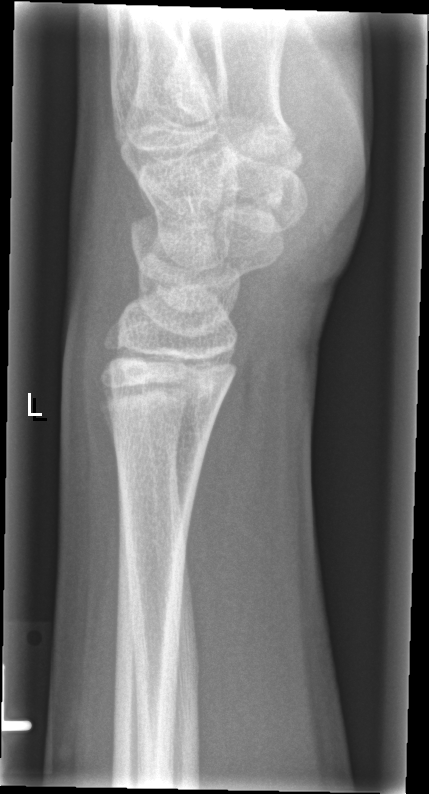
Lt wrist radiograph | lateral | age 10.8 y, girl.
bone fracture = none labeled